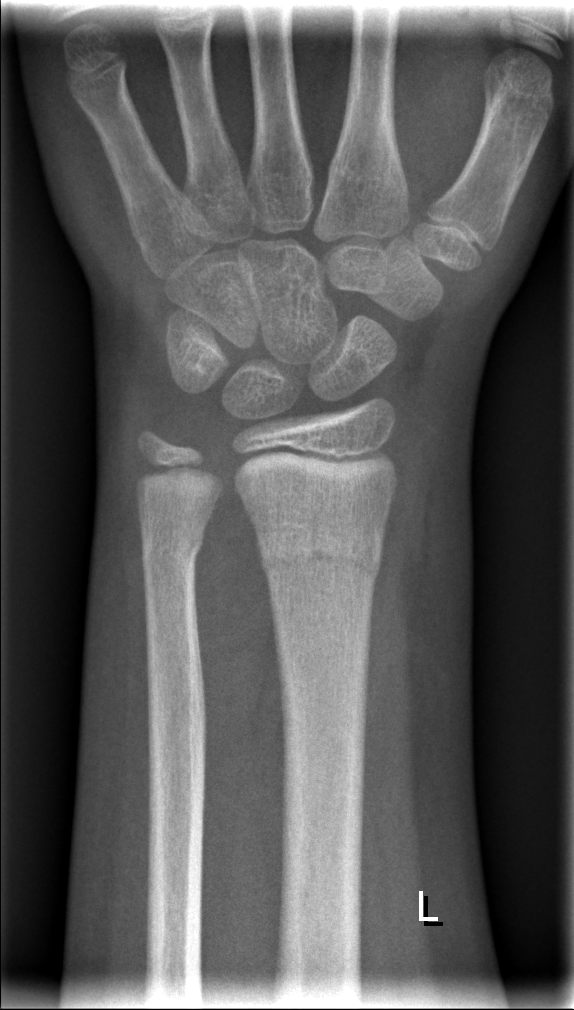 Left wrist XR; frontal projection.
- Pixel coordinates, top-left origin, xyxy.
- Fracture classified AO/OTA 23r-M/3.1; 23u-M/2.1.
- Fx — (253, 512, 385, 586); (139, 527, 205, 573).